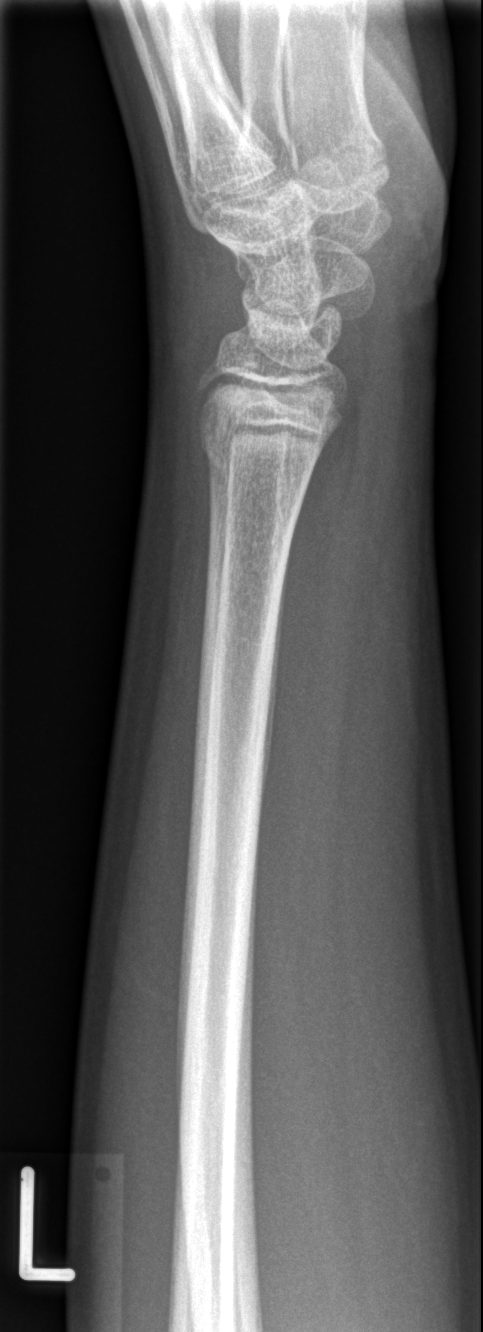

Left pediatric wrist radiograph · lat projection · pediatric patient (female, age 11):
fracture: (left=196, top=417, right=330, bottom=487)